Lateral projection | L pediatric wrist radiograph | 14.3-year-old male —

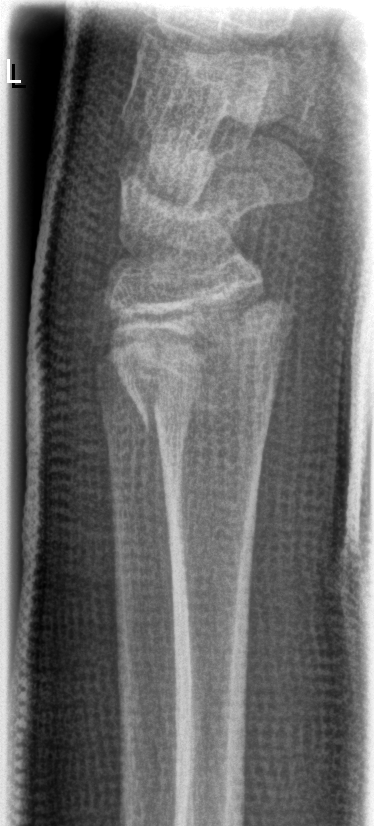 One Fx at (99, 288, 293, 441).